PA/AP view, Lt wrist plain film, 5.1-year-old female, initial study — 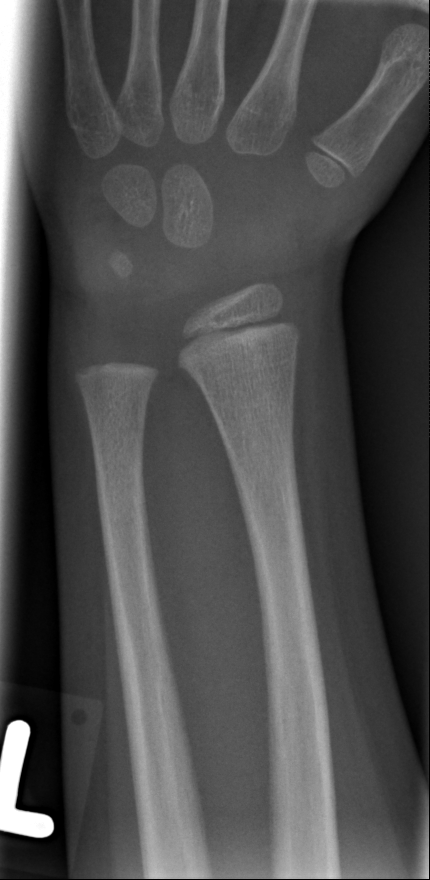 - Fx: none.